Left wrist radiograph · PA/AP · initial study · 565 by 934 pixels
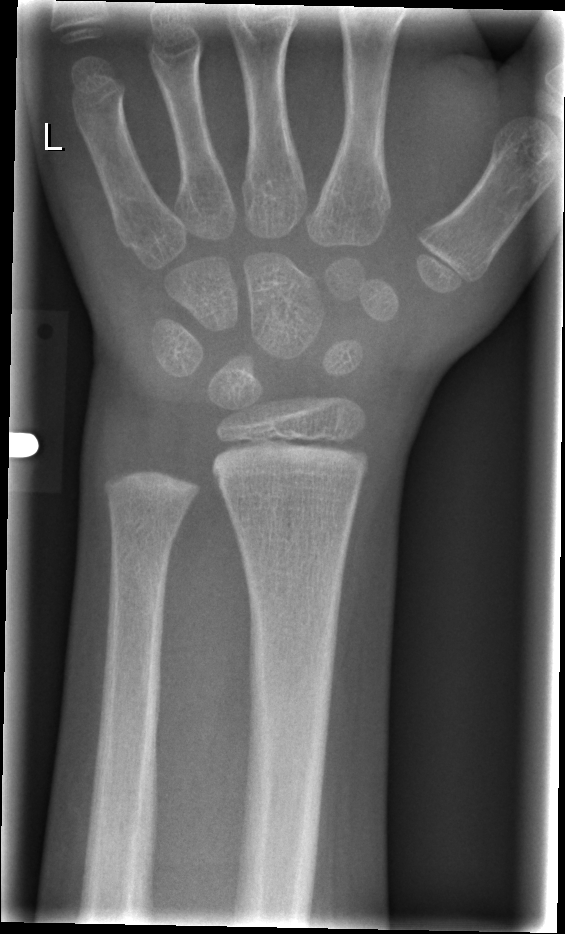

• Fx: none.